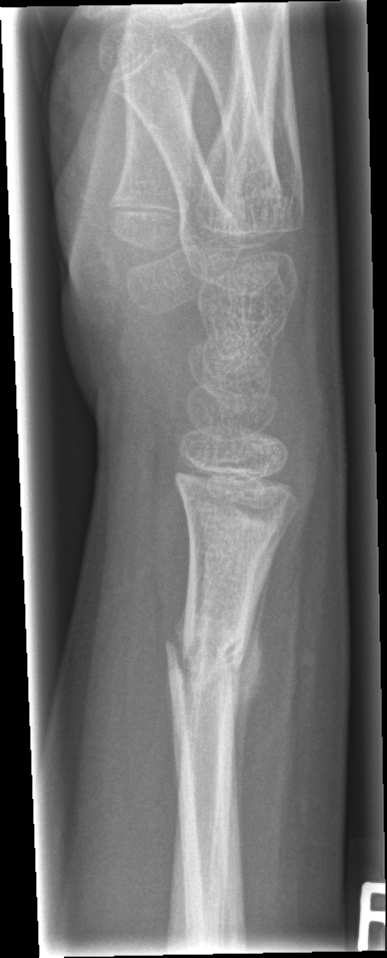
R pediatric wrist radiograph; lat; pediatric patient (male, age 7.7); follow-up study; image width 55.7 mm
Q: Is there osteopenia?
A: Reduced bone mineral density
Q: Fracture present?
A: One Fx at bbox(162, 617, 245, 712)
Q: Is there periosteal reaction?
A: Periosteal new bone identified at bbox(234, 557, 274, 863)